Frontal view · left wrist X-ray:

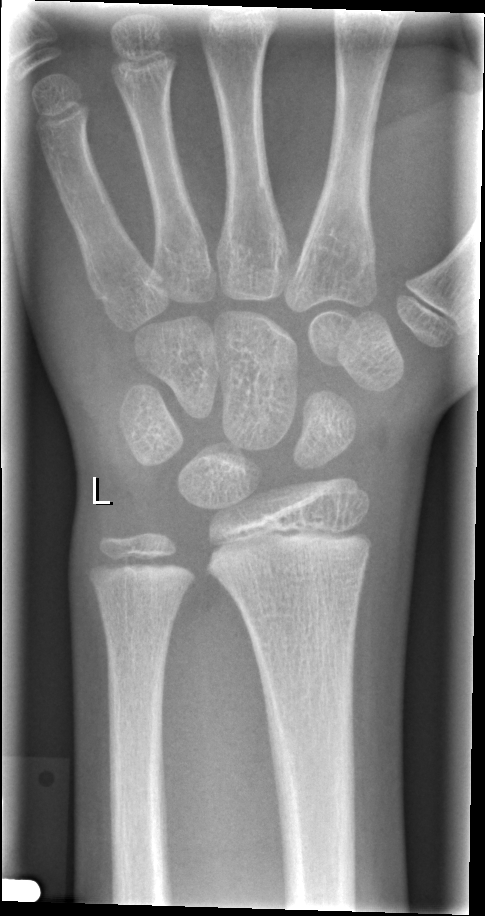
fracture: none labeled